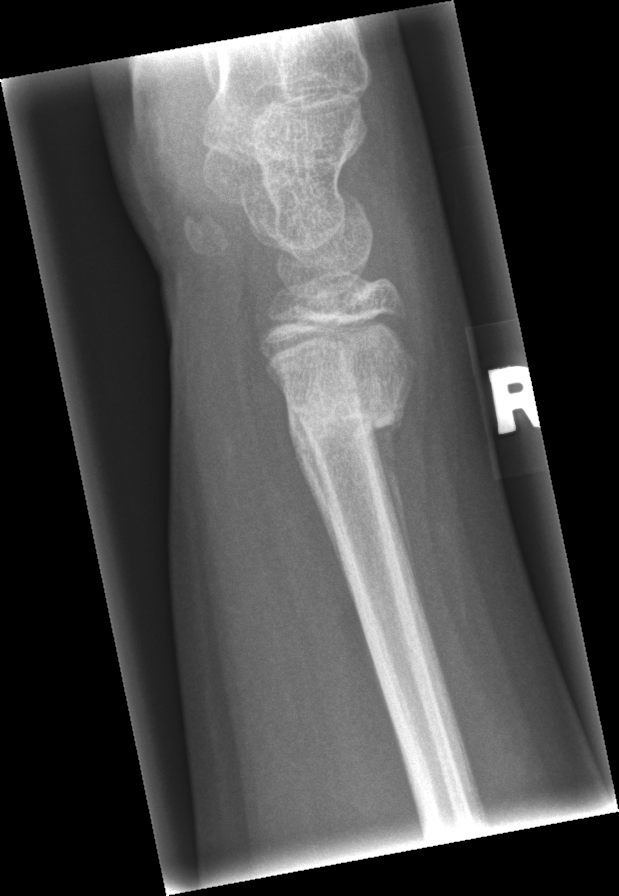 Lateral view, right wrist plain film, age 8.5 y, female, detector: Siemens, 619 x 896 px.
(boxes as x1,y1,x2,y2 (top-left / bottom-right, pixel units))
Q: Locate any fractures.
A: Fx — (left=283, top=375, right=413, bottom=477)
Q: Any periosteal thickening?
A: Periosteal thickening identified at (left=368, top=373, right=428, bottom=632)
Q: Is there osteopenia?
A: Osteopenia